Lateral view, Lt pediatric wrist radiograph, presentation radiograph

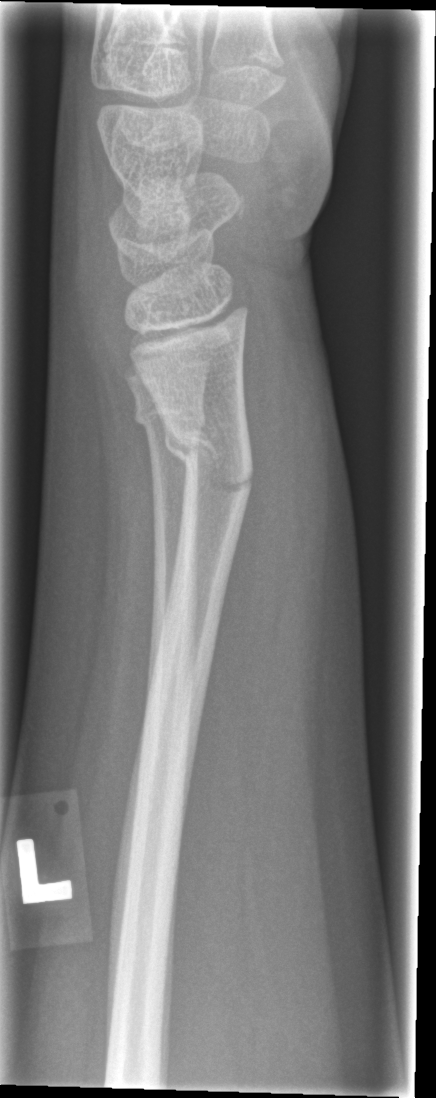

Fracture classified AO/OTA 23r-M/3.1; 23u-M/2.1.
Fx — bbox(161, 410, 258, 497), bbox(131, 397, 206, 438).